Lateral · L plain radiograph of the wrist · subsequent exam · image 89.6 mm wide

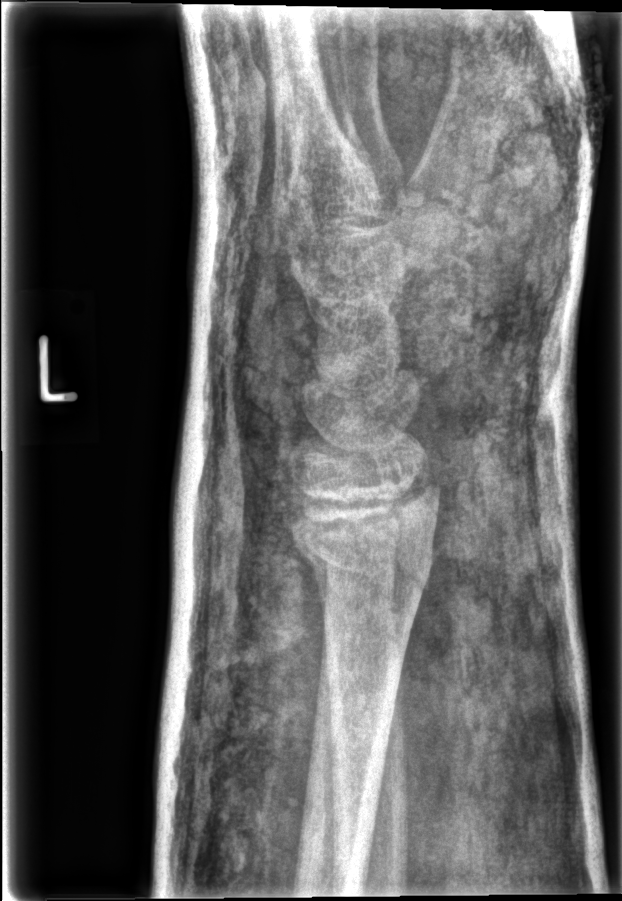

FINDINGS — Periosteal new bone identified at [302, 557, 331, 611]. Bone fracture — [289, 485, 445, 595].